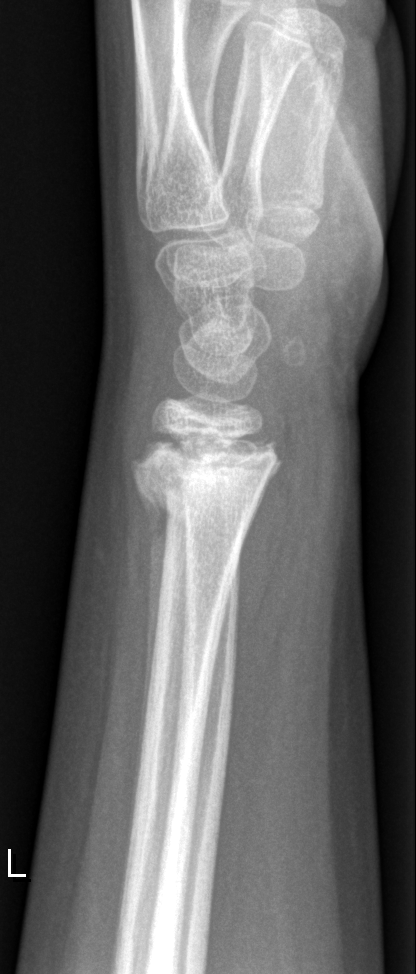
Lat projection · left wrist X-ray · 8.9-year-old female · 416x974 —
Periosteal new bone: [130, 468, 166, 718]
Fracture: [129, 425, 282, 539]
AO code: 23r-M/3.1; 23u-E/7